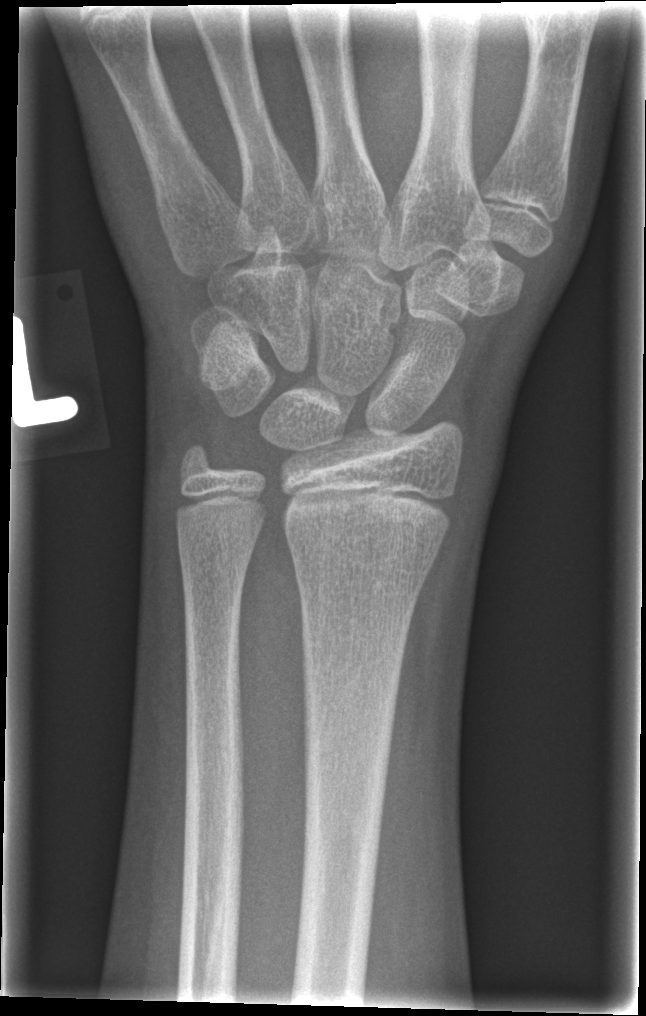

Frontal projection · left plain radiograph of the wrist · pediatric patient (female, age 12.3) · detector: Siemens · image width 93.0 mm —
FINDINGS — Fracture present, but no bounding box because it is not clearly seen in this view. AO code 23r-M/2.1.